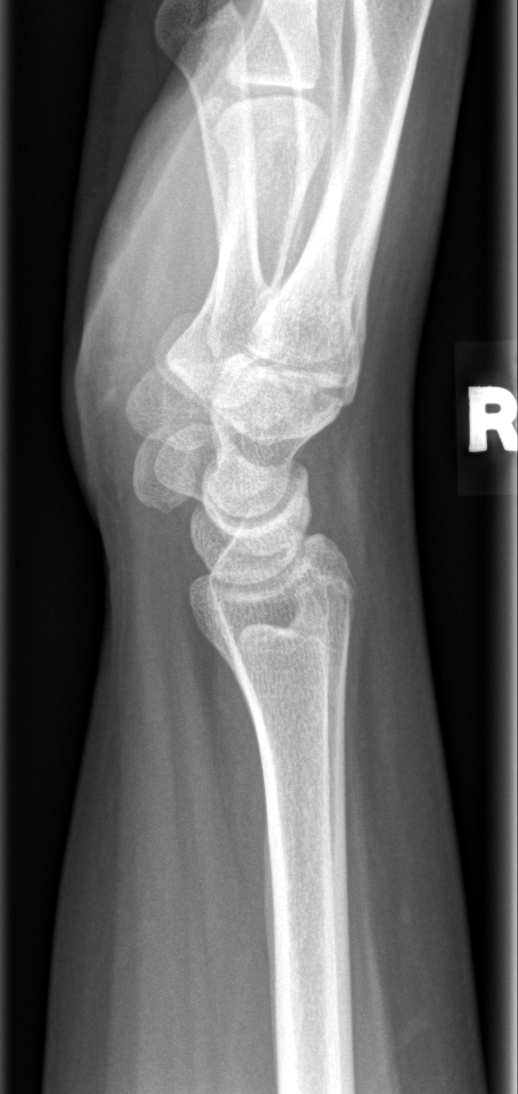 Right wrist plain film, lat projection, Siemens —
fracture: none labeled